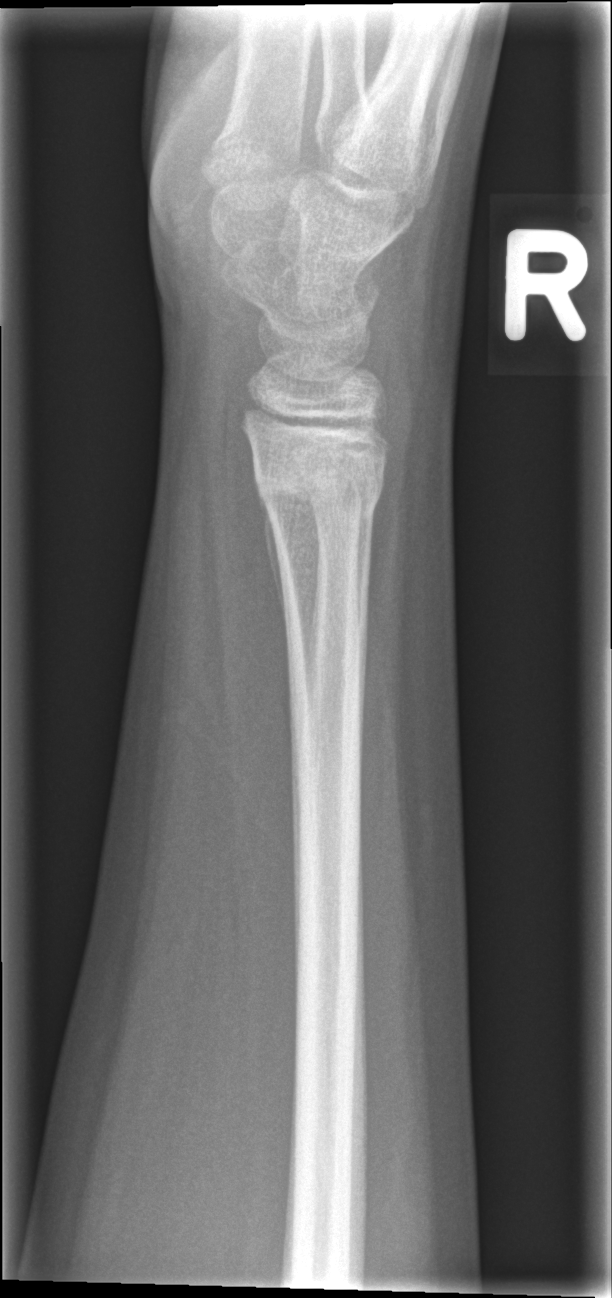

Lateral view · right wrist X-ray · age 12.7 y, male.
FINDINGS: Fracture — 251 444 390 525. Periosteal reaction identified at 257 480 286 625.